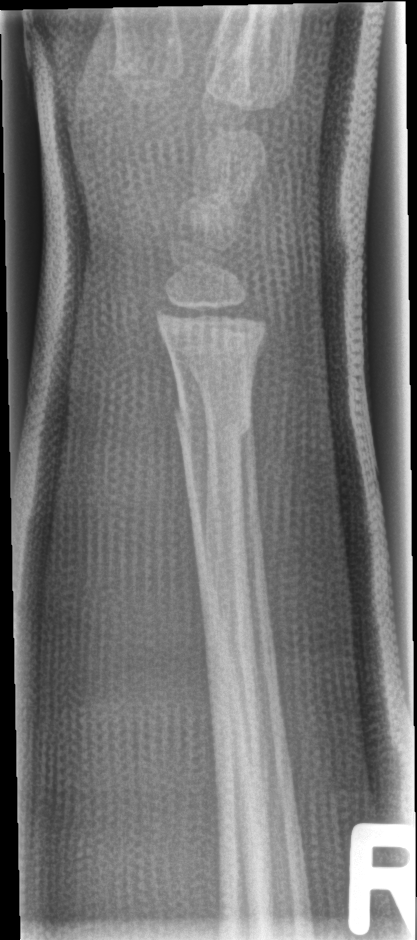

Right wrist radiograph, lat, follow-up study, imaged through cast, image size 417x940.
• One Fx at (171, 399, 257, 451).